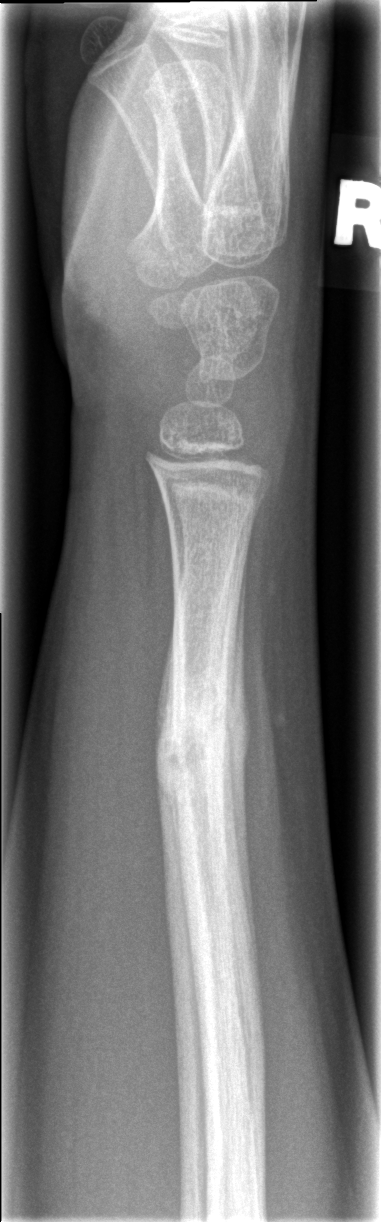

Lat, right wrist plain film, image size 381x1222
- One Fx at 145 673 266 808.
- Periosteal new bone: 225 523 255 960.
- Reduced bone mineral density.
- AO code 22-D/2.1.